Posteroanterior projection, right wrist radiograph, age 10.9 y, male —
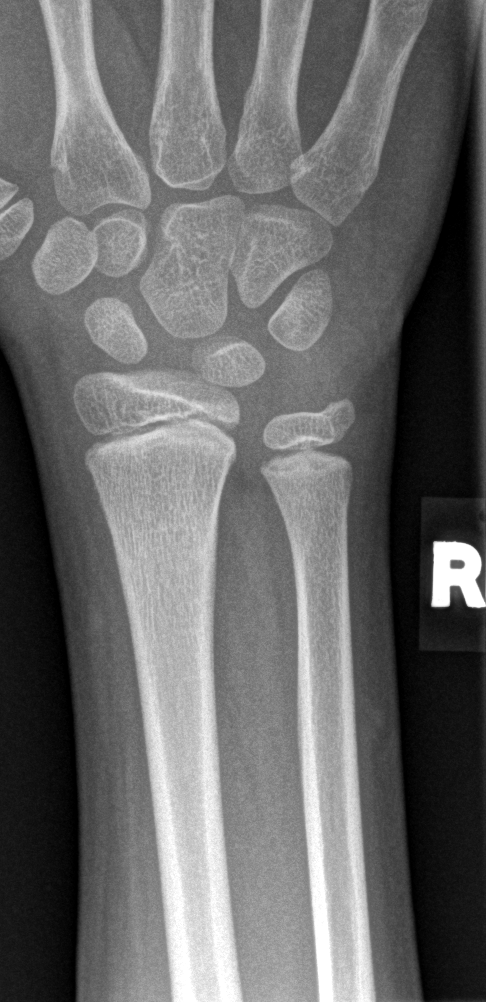

(coordinates are [x1, y1, x2, y2] in image pixels)
Q: Is there a fracture?
A: Fx identified at bbox(105, 498, 220, 596)